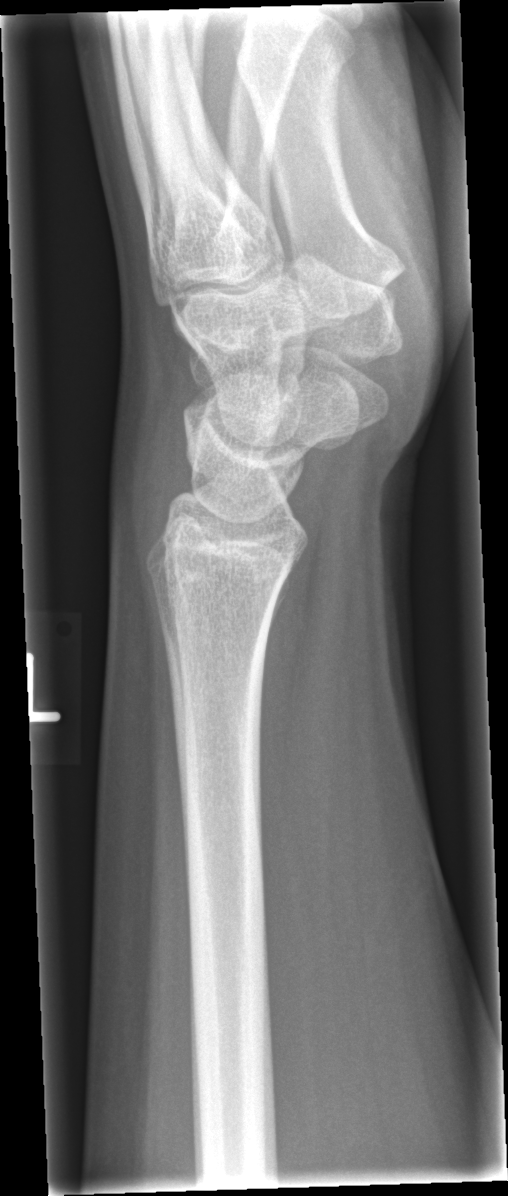

Lateral, Lt pediatric wrist radiograph, 16.1-year-old female, index exam, 508 x 1196 px.
fracture = none labeled